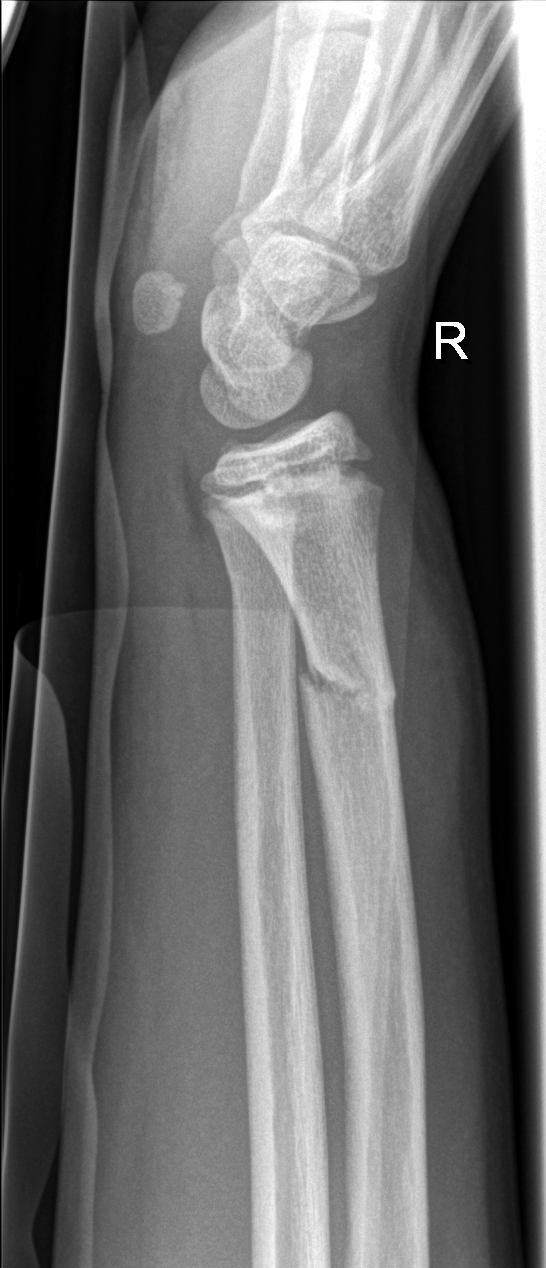

Lateral projection · Rt plain radiograph of the wrist · 9.5-year-old girl:
Fracture classified AO/OTA 23r-M/3.1; 23u-M/2.1. Fracture: (left=292, top=640, right=403, bottom=727) (left=214, top=536, right=300, bottom=598). Soft-tissue swelling: (left=375, top=485, right=490, bottom=885).